Lat projection; right wrist radiograph; 16.1-year-old boy.

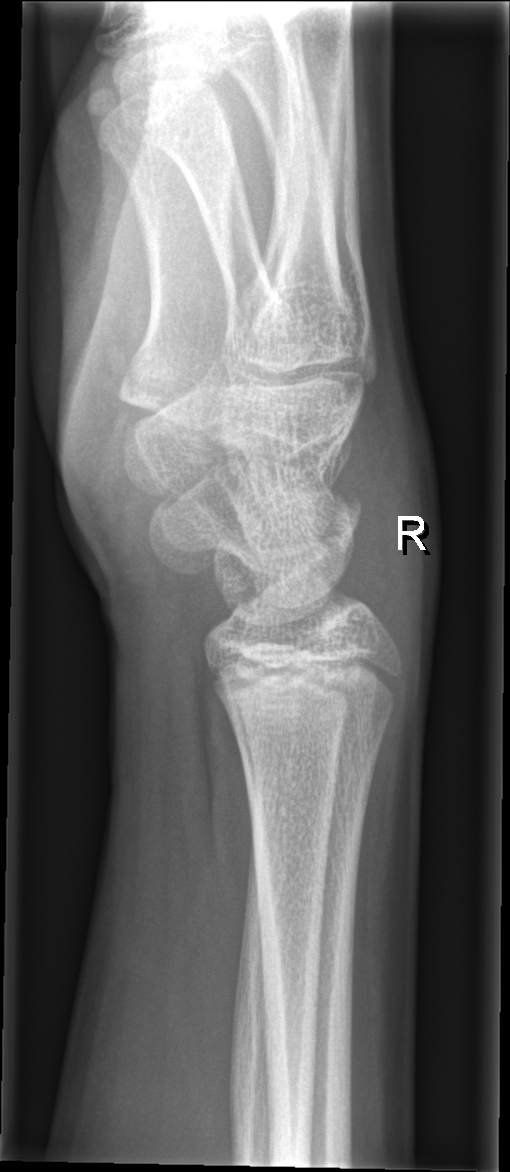 Findings: (pixel coordinates, top-left origin, xyxy) One soft-tissue finding at [x1=343, y1=369, x2=440, y2=721]. Fracture: none labeled.